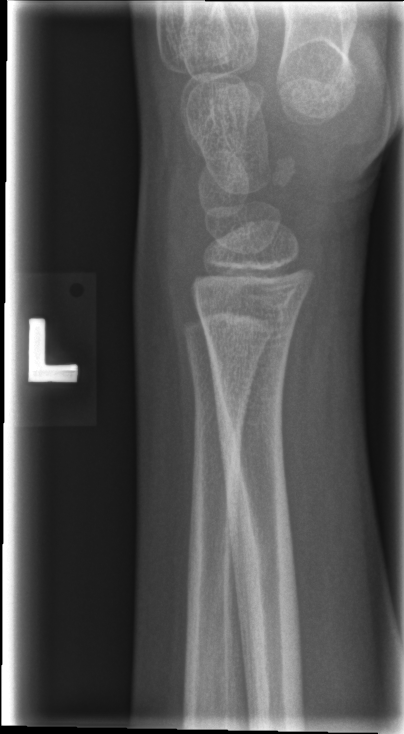

Lateral | L plain radiograph of the wrist | boy, 9 yo | 404x734:
{
  "fracture": "none labeled"
}